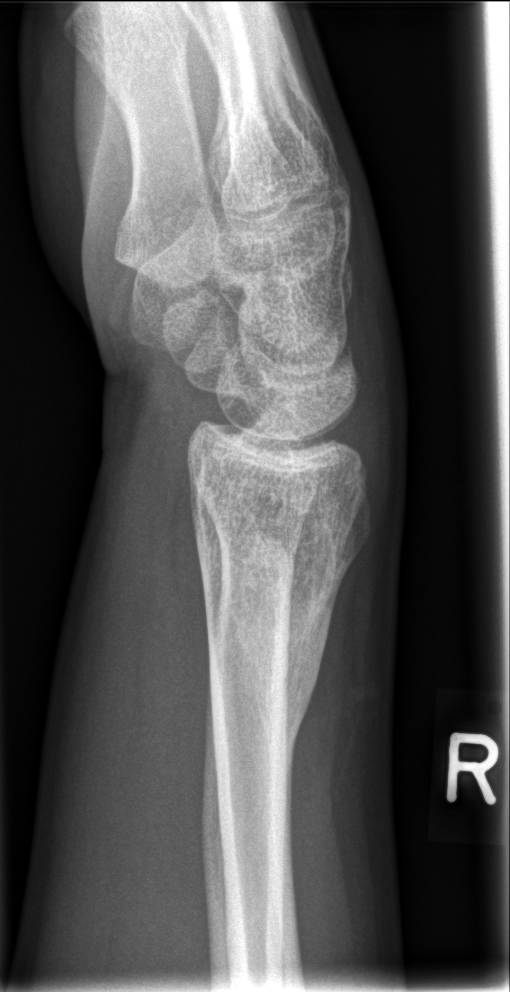

Lat projection | R plain radiograph of the wrist | 17.8-year-old male | follow-up
• Boxes as x1,y1,x2,y2 (top-left / bottom-right, pixel units).
• Fracture: (193, 532, 344, 764).